Right wrist XR, lat view, pediatric patient (girl, age 12.9), subsequent exam.
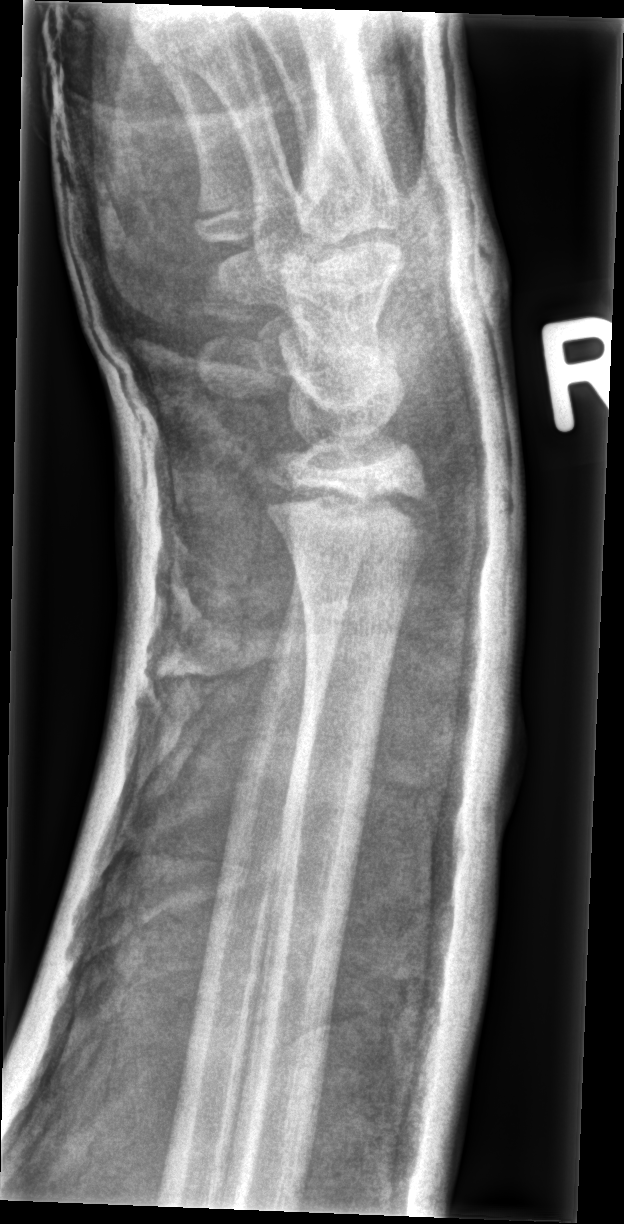
Bone fracture = (259, 467, 436, 558)